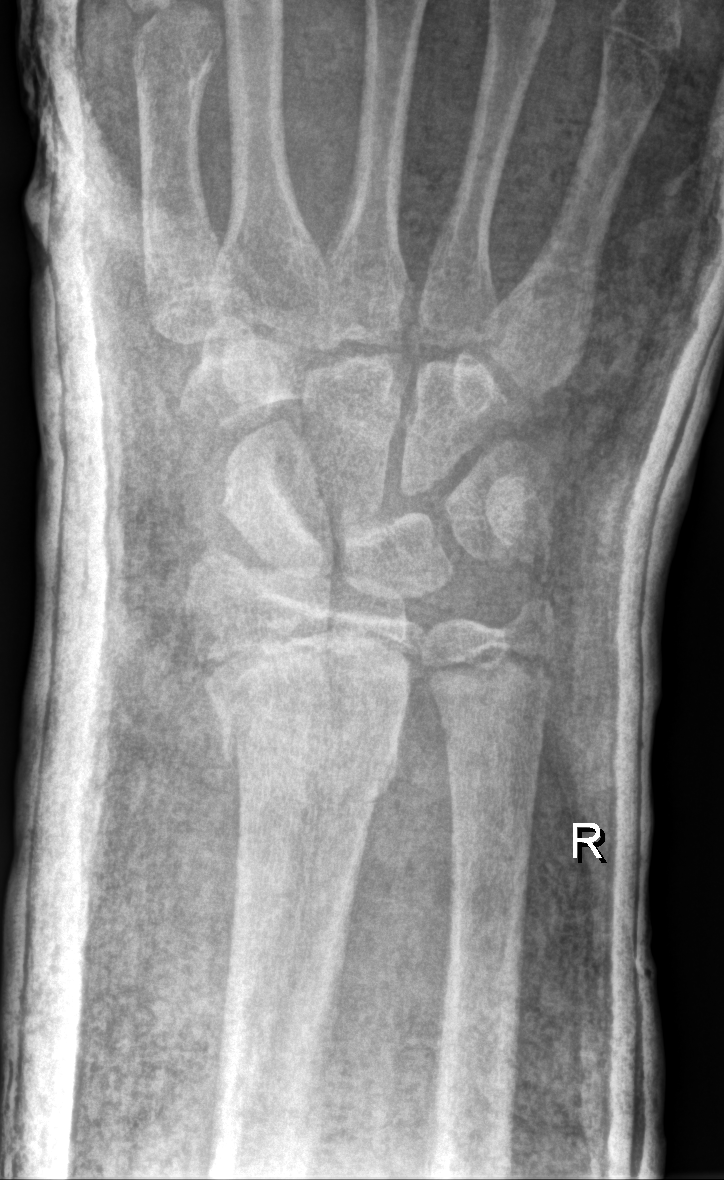

PA · Rt plain radiograph of the wrist · pediatric patient (male, age 15.5) · cast present.
Findings: (boxes as x1,y1,x2,y2 (top-left / bottom-right, pixel units)) Fx — [217, 700, 409, 815]. Fracture classified AO/OTA 23r-E/2.1.